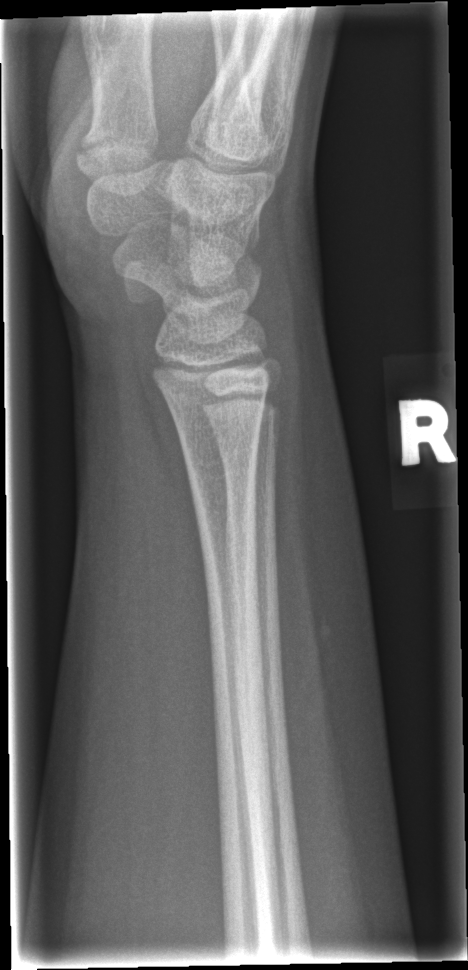

Right wrist radiograph | lateral view | pediatric patient (girl, age 9.5) | Siemens | 468 x 970 px.
- Fracture: none labeled.